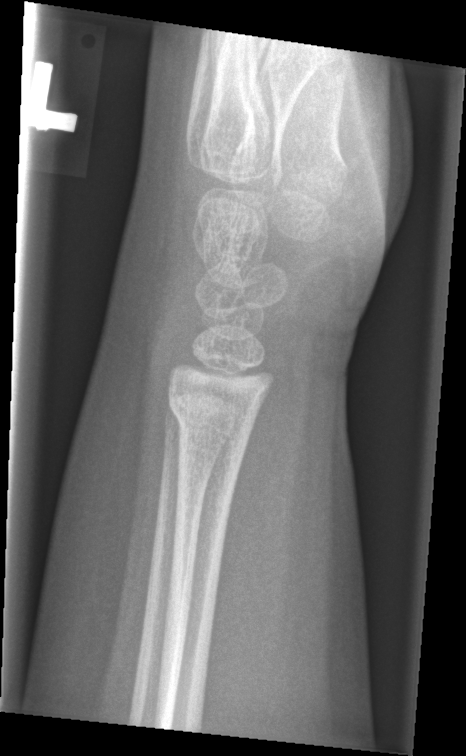
Lt pediatric wrist radiograph · lat projection · 5.9-year-old female.
* Fx: <166,387>-<257,438>.
* AO code 23r-M/2.1.